PA/AP, Lt wrist plain film, boy, 12.9 yo, follow-up:
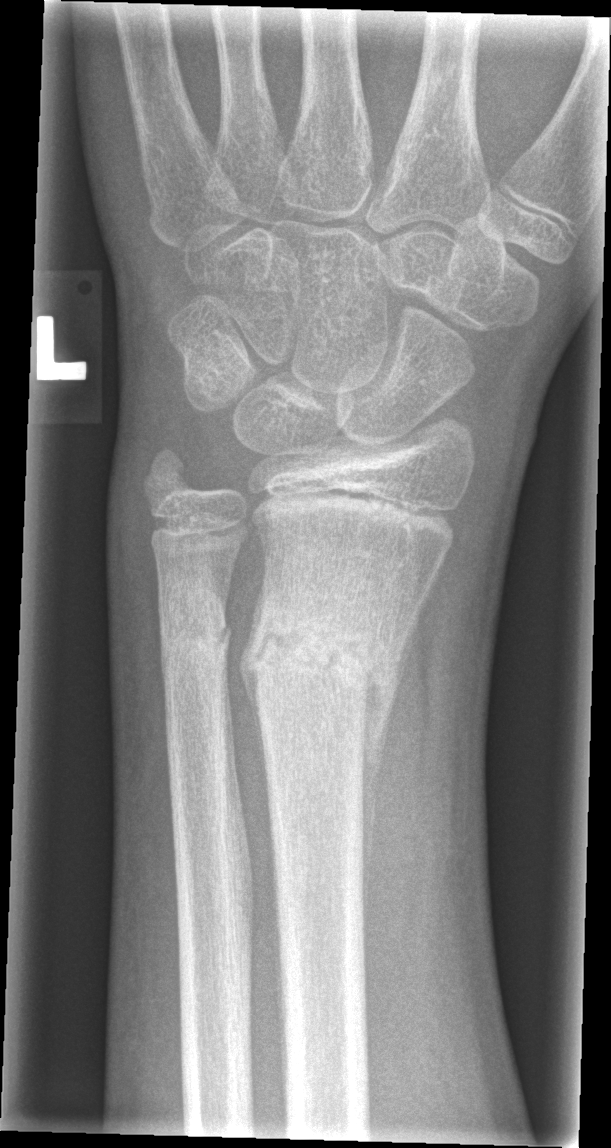
{"_coords": "bounding boxes in image-pixel xyxy", "fracture": "244 593 407 728 | 152 584 236 690 | 137 440 203 505", "osteopenia": "present", "periostealreaction": "2 @ 359 605 418 936 | 234 569 273 817"}